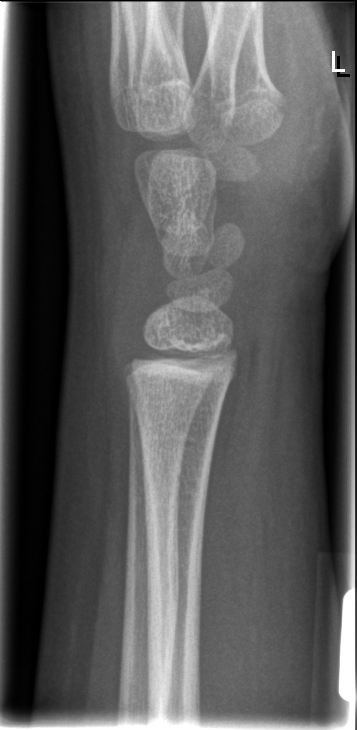

Lateral projection | left pediatric wrist radiograph | Siemens:
  ao: 23r-M/2.1
  fracture: [128, 388, 217, 435]